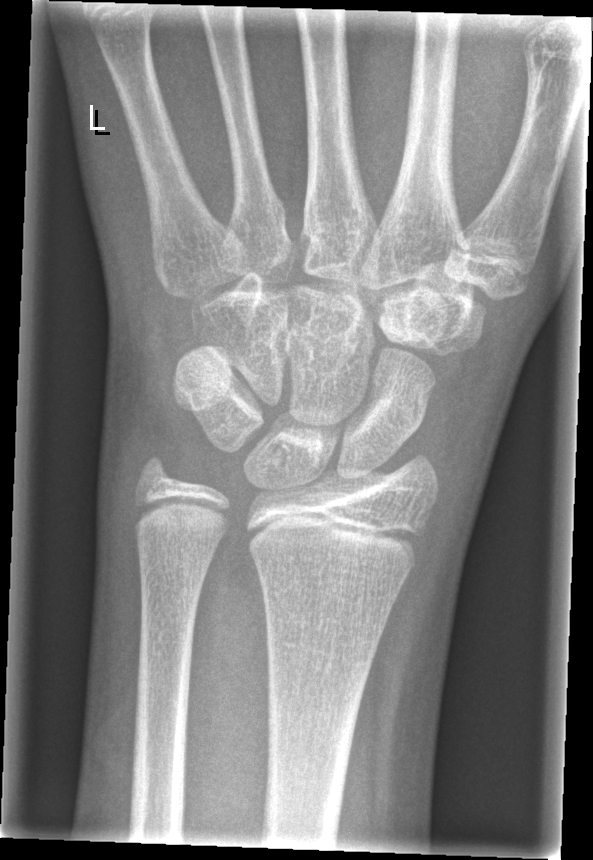

L wrist X-ray | frontal | initial study | Siemens.
* No fracture annotation.